Left wrist X-ray; lateral view; Siemens; image size 559x1036
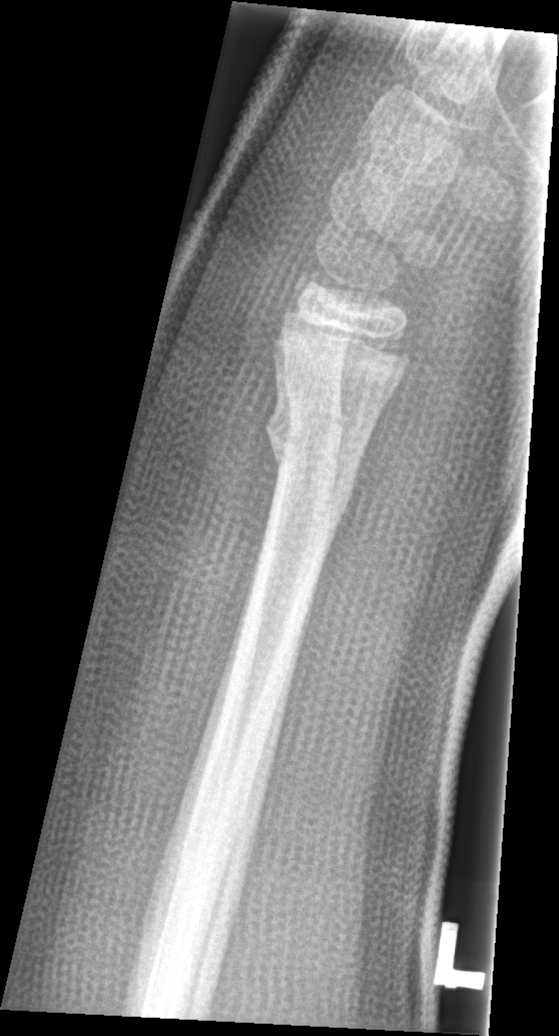

Fx: 1 @ (left=265, top=396, right=374, bottom=483)